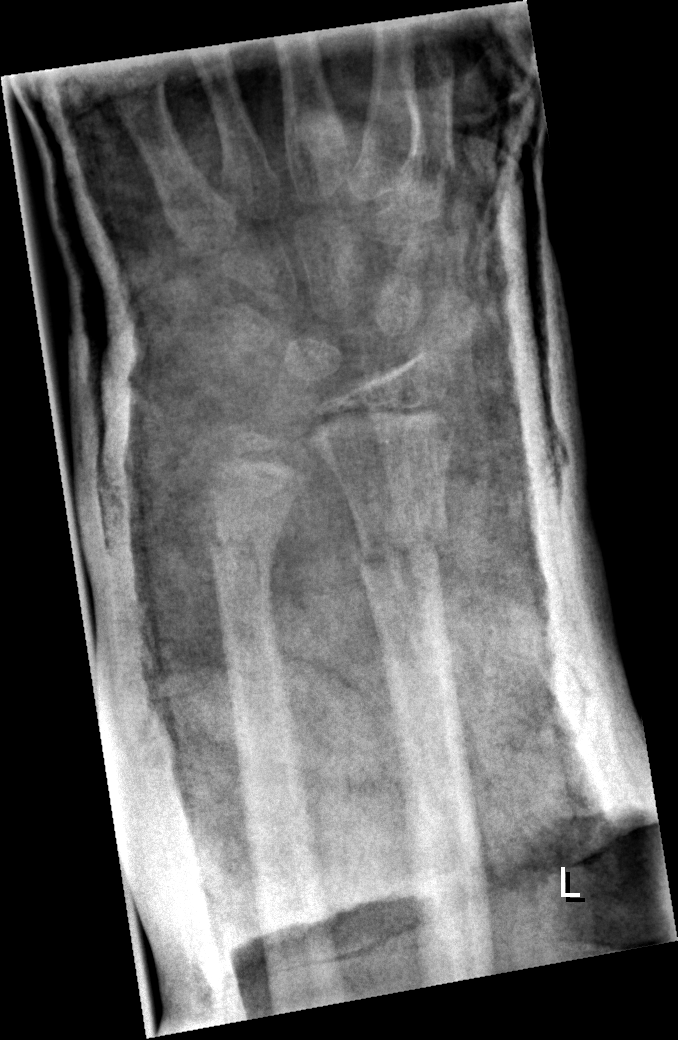
L plain radiograph of the wrist · frontal view · 5.9-year-old girl · cast in situ · image 97.6 mm wide
* Fractures — <350,511>-<452,586>; <205,516>-<279,583>.